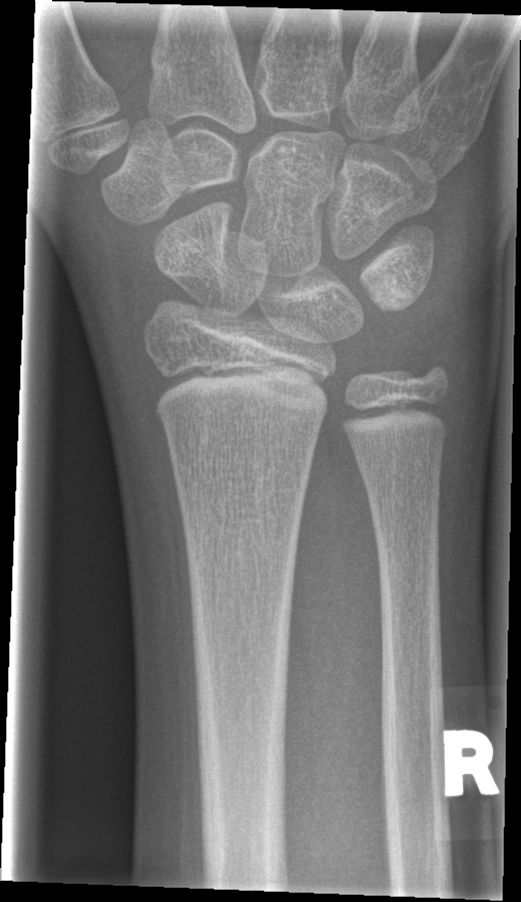

PA/AP view; R pediatric wrist radiograph; 11.2-year-old boy; diagnosis uncertain; acquired on Siemens.
FINDINGS — No fracture bounding box.